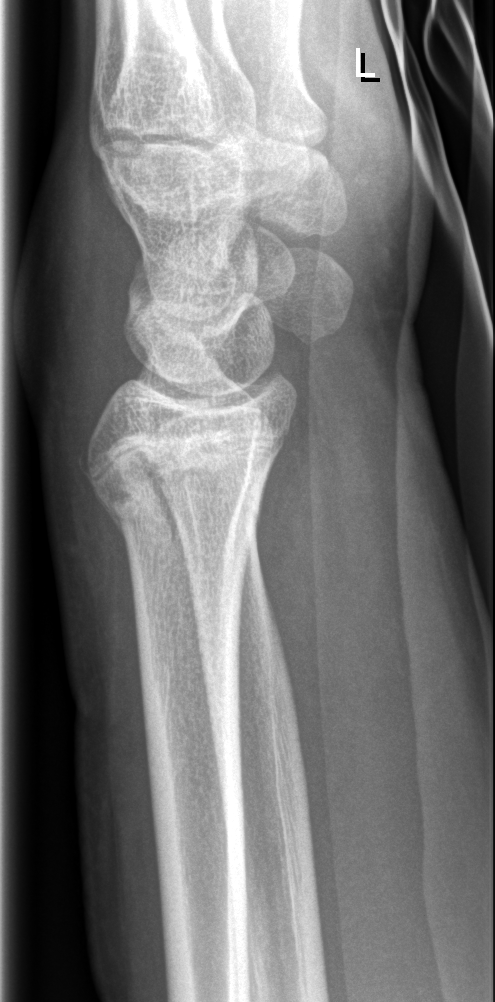

Left wrist plain film; lat projection; pediatric patient (boy, age 15.8); presentation radiograph:
Coordinates are [x1, y1, x2, y2] in image pixels.
AO code 23r-M/2.1.
Pronator quadratus fat-pad sign — bbox(260, 386, 383, 799).
Fx identified at bbox(79, 439, 270, 557).